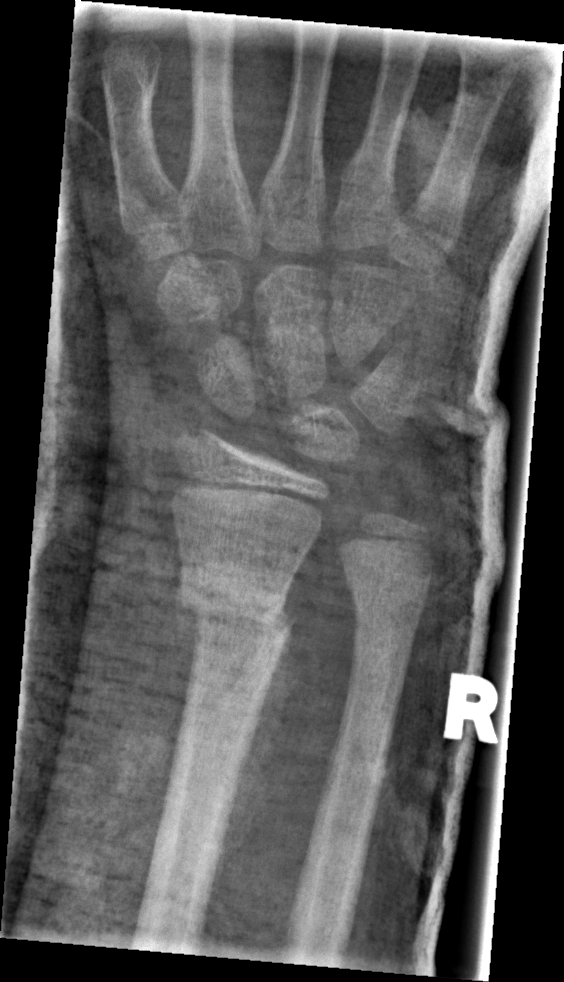 Right wrist radiograph, posteroanterior projection, follow-up study, imaged through cast, image size 564x982.
Findings: Fx: <174,560>-<298,652>.